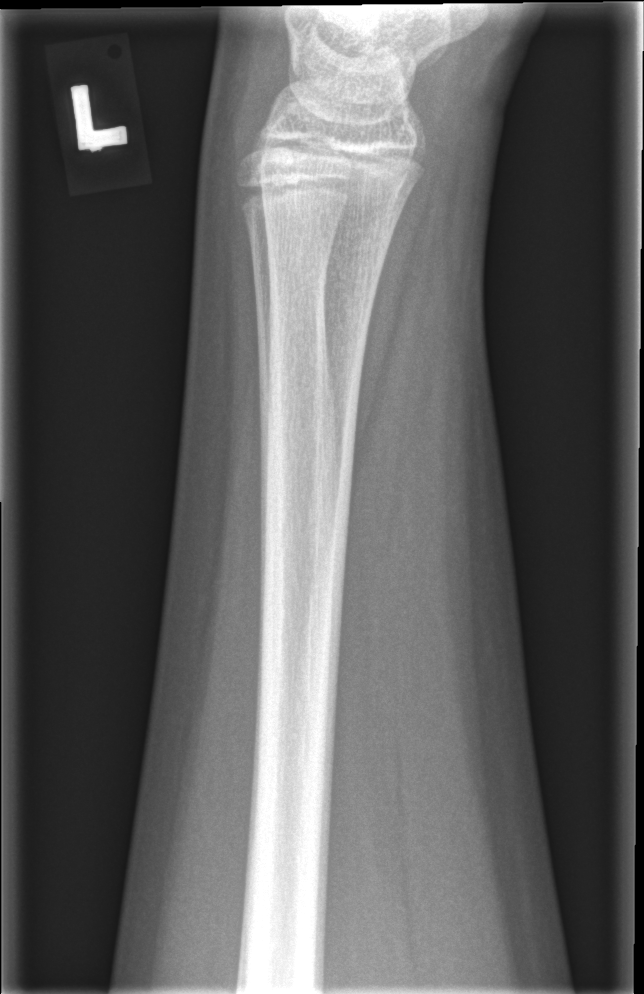
Lat view; L pediatric wrist radiograph; detector: Siemens.
No Fx annotated.